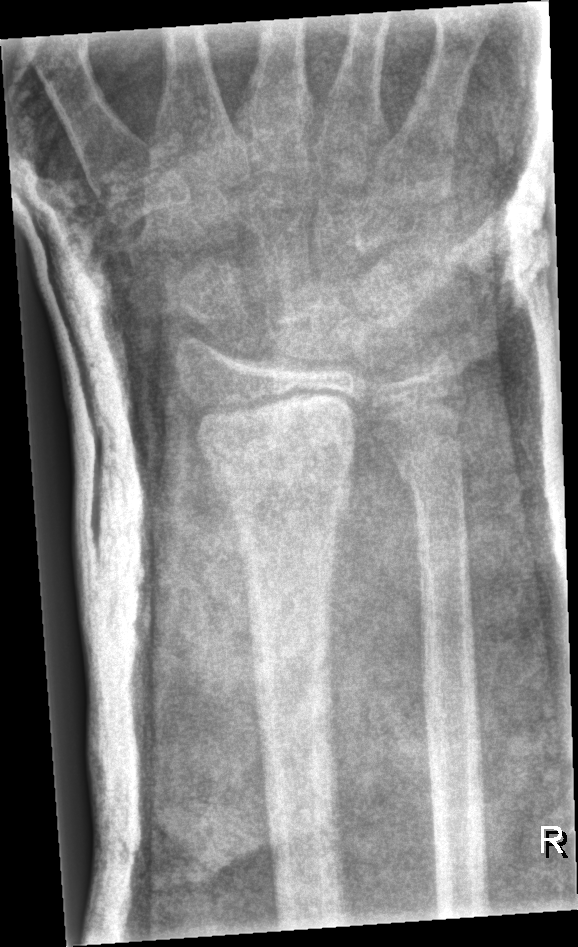

Posteroanterior view | right wrist plain film | imaged through cast | Siemens | 578 x 947 px.
Q: Locate any fractures.
A: Fracture identified at 200 412 365 508
  392 427 469 491